AP | L wrist X-ray | subsequent exam — 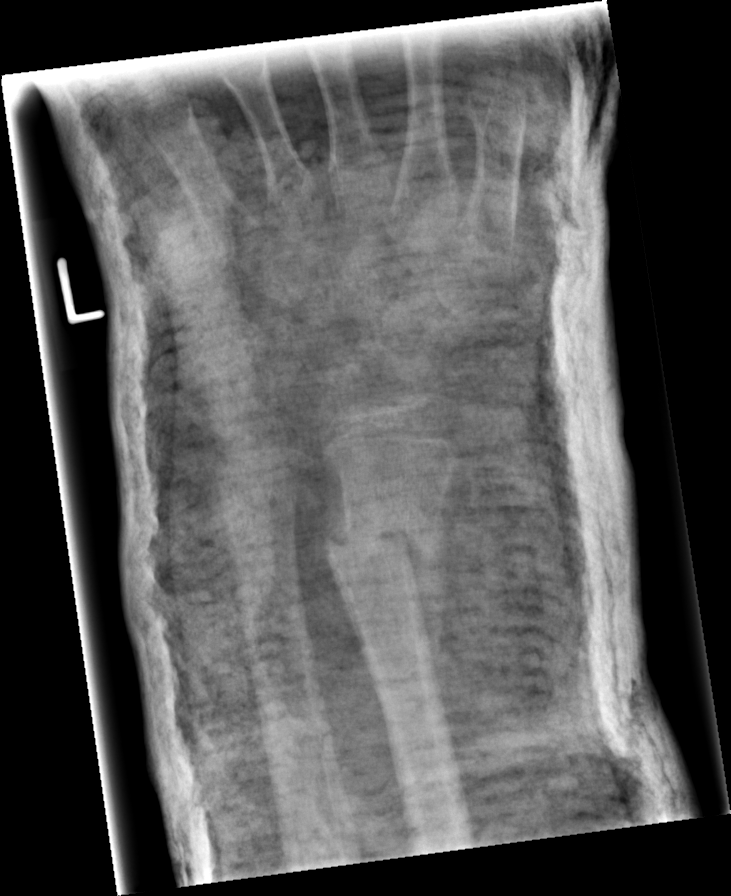

FINDINGS: (pixel coordinates, top-left origin, xyxy) Fracture identified at bbox(330, 507, 445, 583); bbox(216, 472, 305, 546).